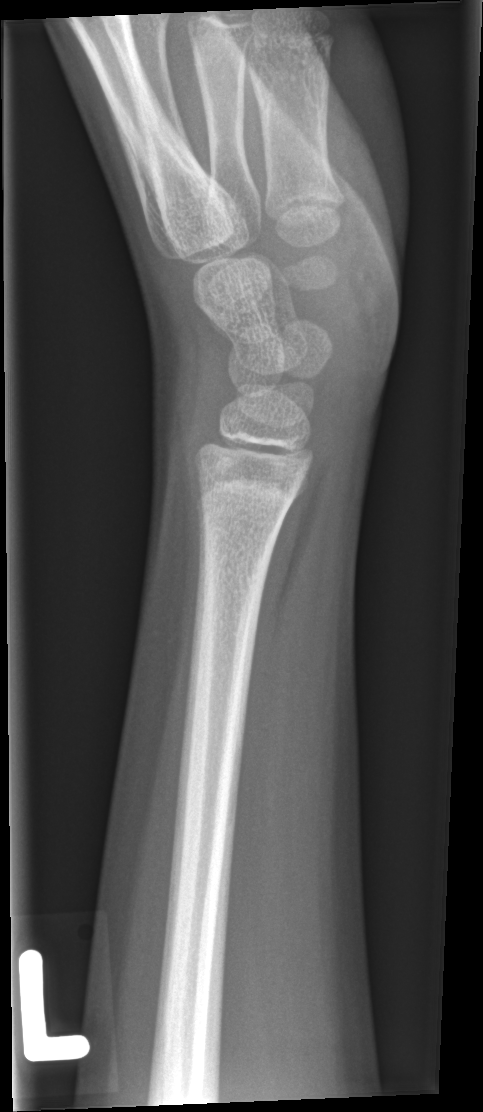

Lt wrist plain film, lateral projection, age 9 y, boy, initial study:
No fracture bounding box.